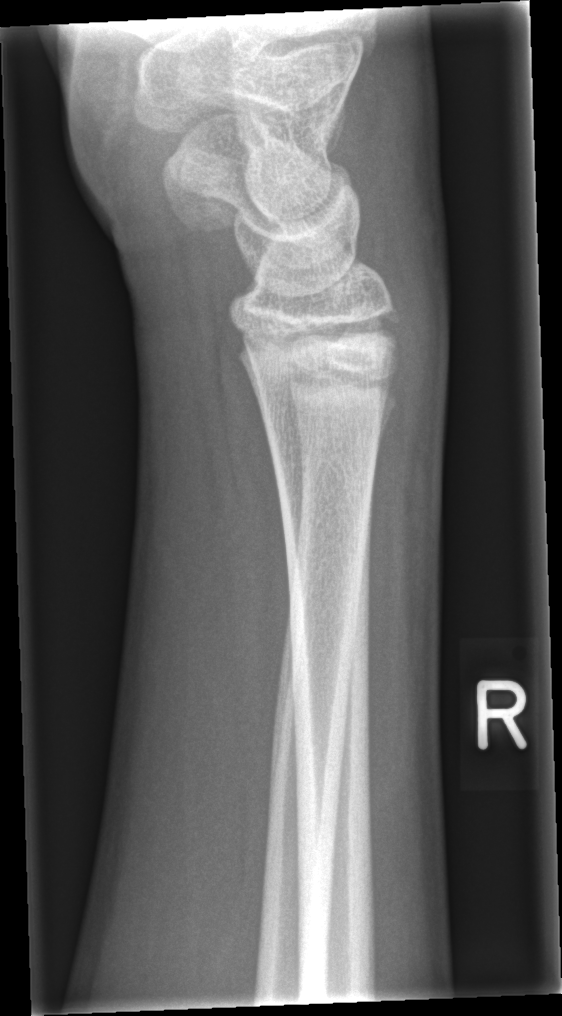
Right wrist plain film · lat projection · 13.3y M
Q: What is the AO/OTA classification?
A: AO/OTA classification: 72B(c)
Q: Any fracture seen?
A: Fracture: present but not clearly seen in this view